Lat; right plain radiograph of the wrist; age 11.3 y, girl; follow-up; cast present; Siemens.
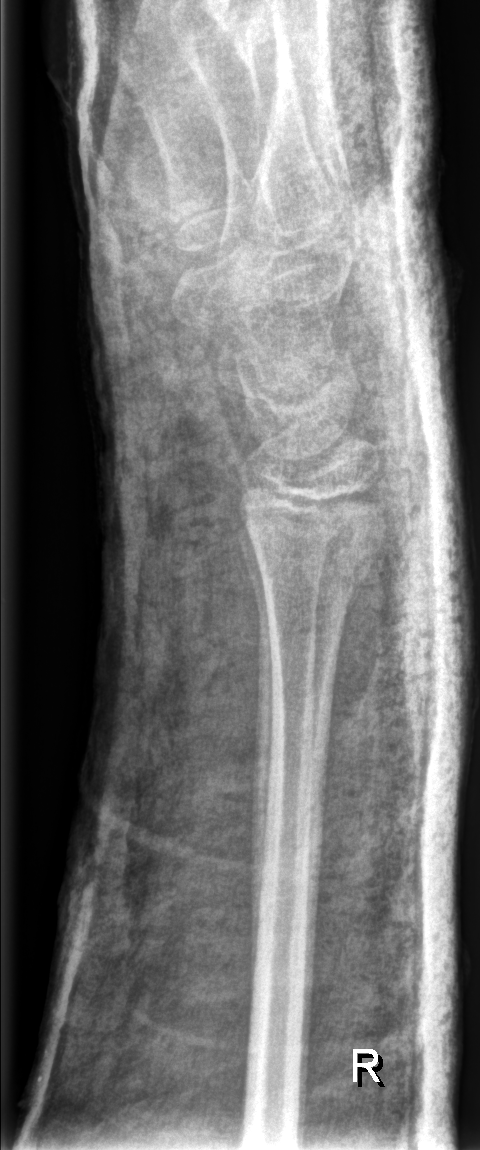

AO classification = 23r-M/2.1
Fx = 242,517,387,601